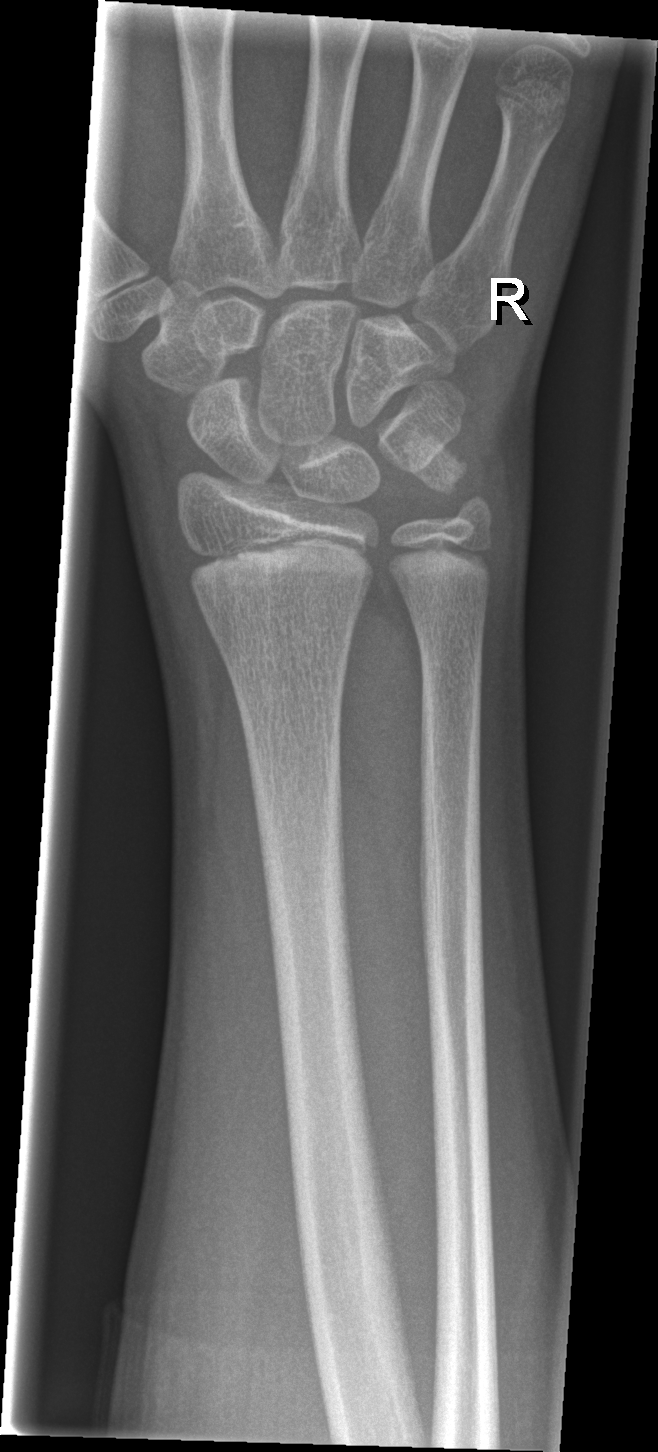 Right plain radiograph of the wrist, posteroanterior projection, acquired on Siemens, 658x1452.
Fracture: none labeled